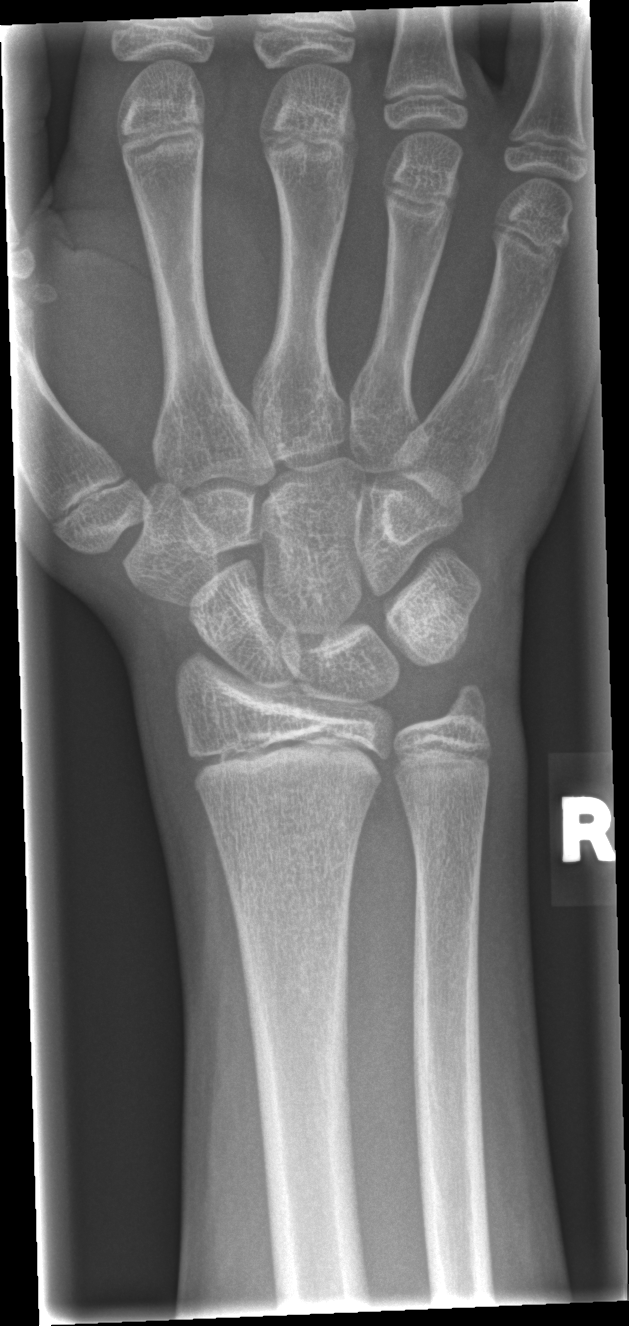
Posteroanterior projection | R wrist plain film | pediatric patient (male, age 14.9) | 629 by 1326 pixels —
FINDINGS: No fracture annotation.